Lat projection, right wrist plain radiograph of the wrist, pediatric patient (boy, age 8.8): 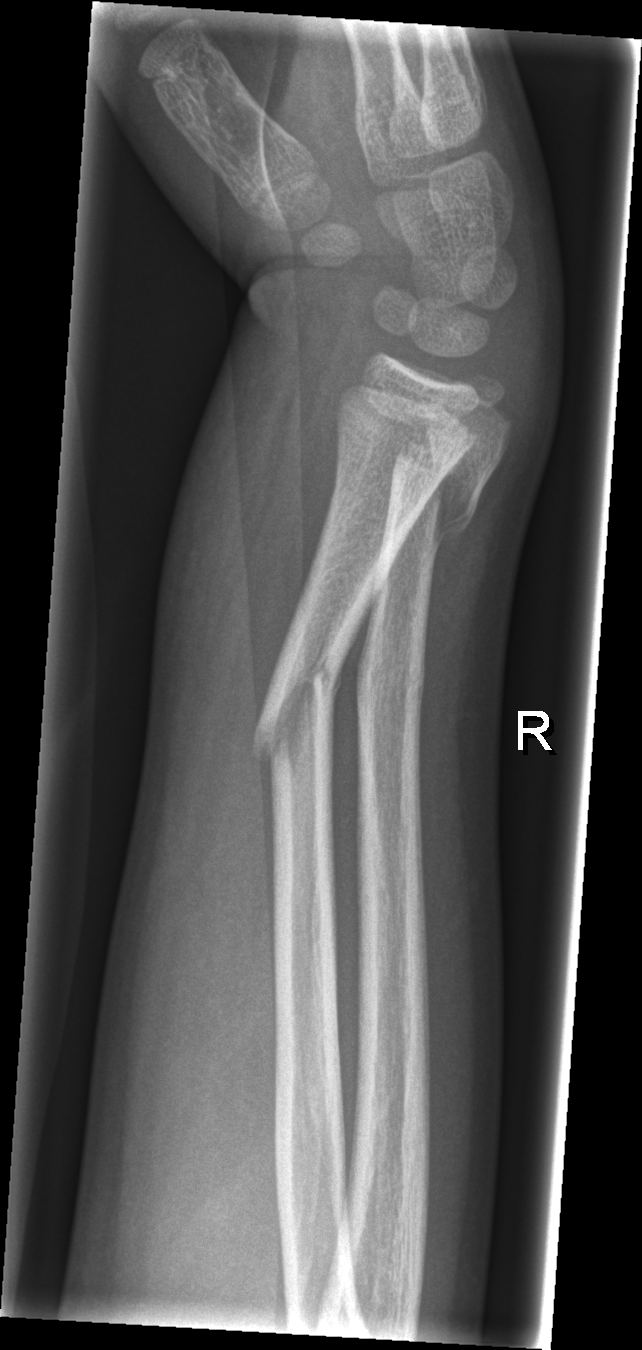 (boxes as x1,y1,x2,y2 (top-left / bottom-right, pixel units))
Fx: 3 @ <248,628>-<348,782>, <388,431>-<491,559>, <354,640>-<429,725>